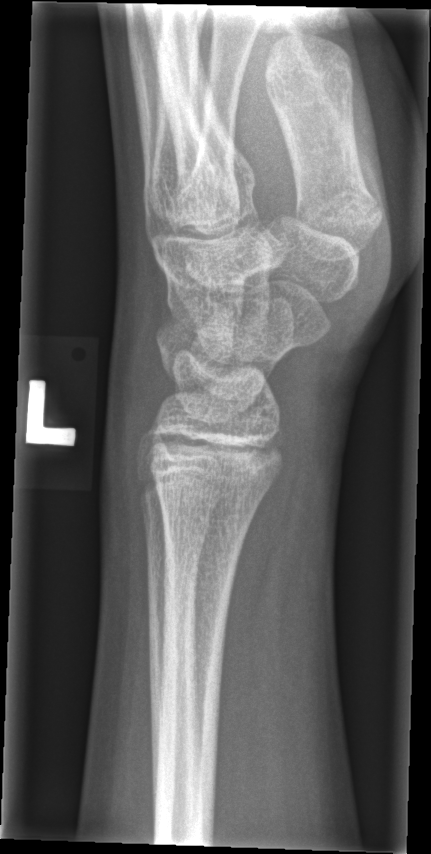
Lat view · L plain radiograph of the wrist · pediatric patient (female, age 12.4)
fracture: none labeled